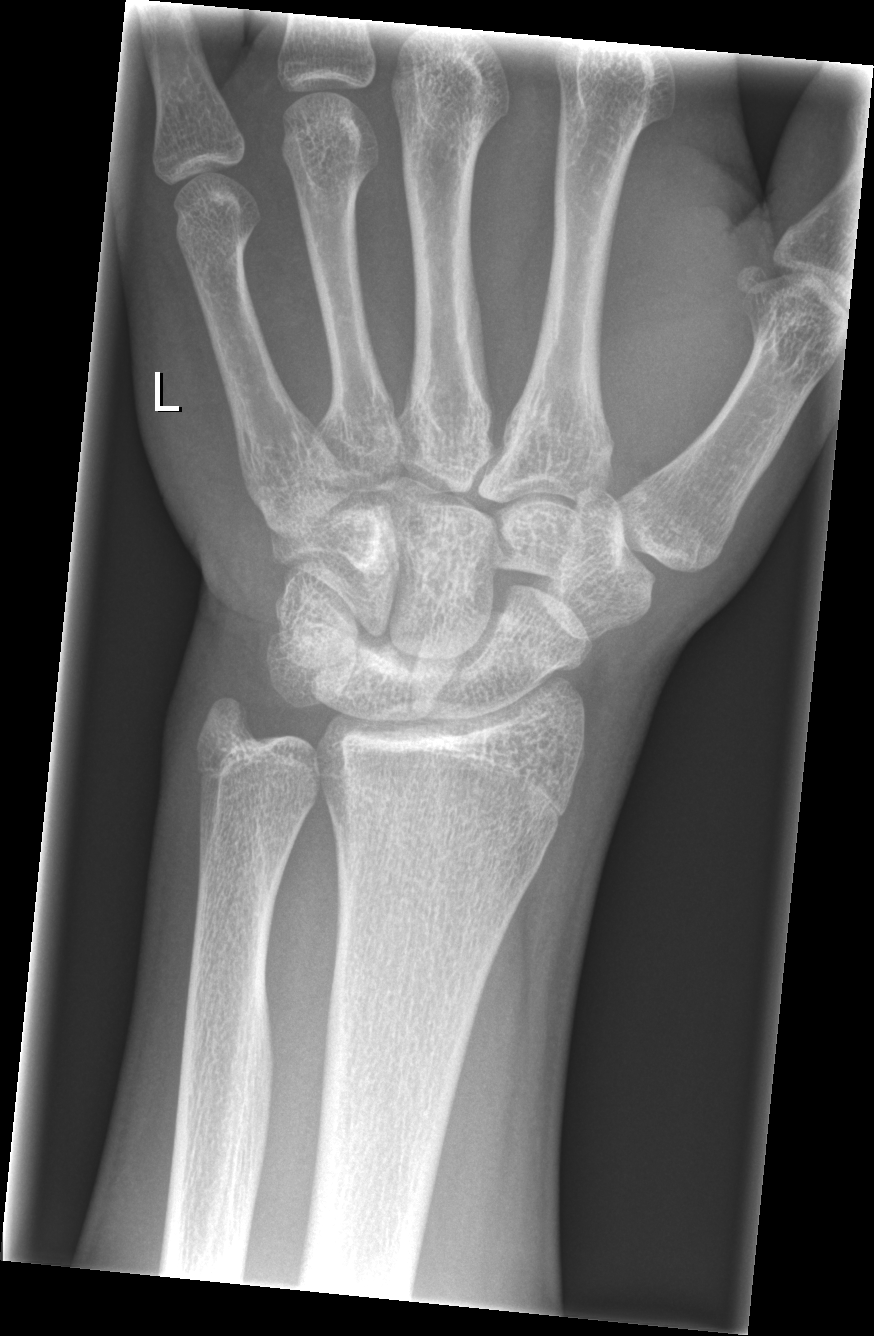 Lt pediatric wrist radiograph, frontal —
FINDINGS — No fracture annotation.